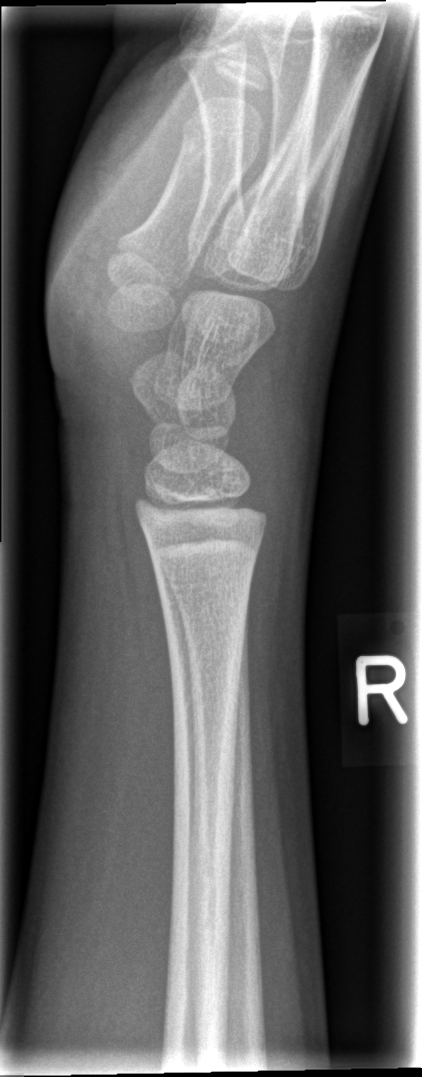
Lat projection · R wrist XR · equivocal findings · detector: Siemens
# pixel coordinates, top-left origin, xyxy
ao: 23r-M/2.1
fracture: <148,531>-<266,588>